Frontal view | left wrist plain film | pediatric patient (boy, age 8.4) | acquired on Siemens 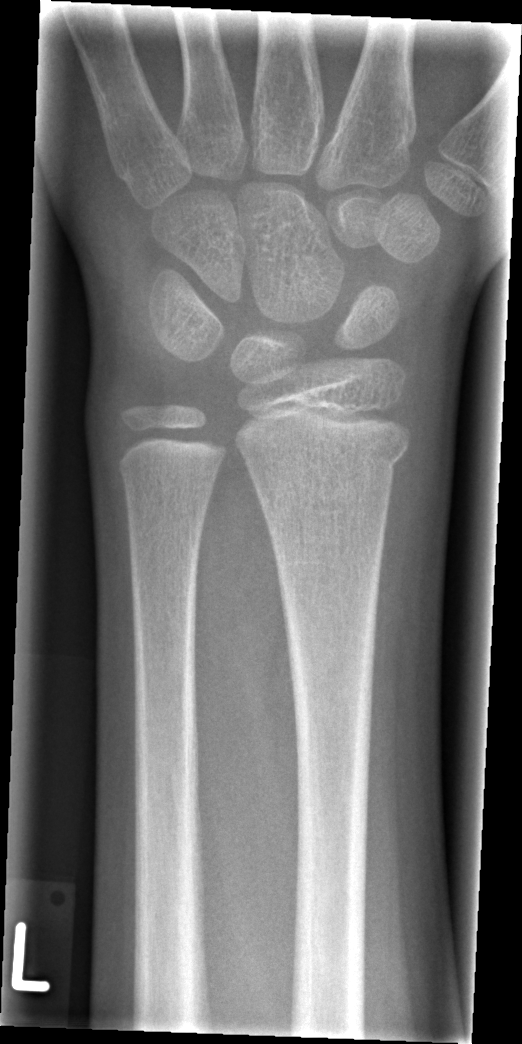 fracture = 1 @ [x1=242, y1=429, x2=412, y2=488]
AO code = 23r-M/3.1